Lateral projection, L wrist XR, 454x1166:
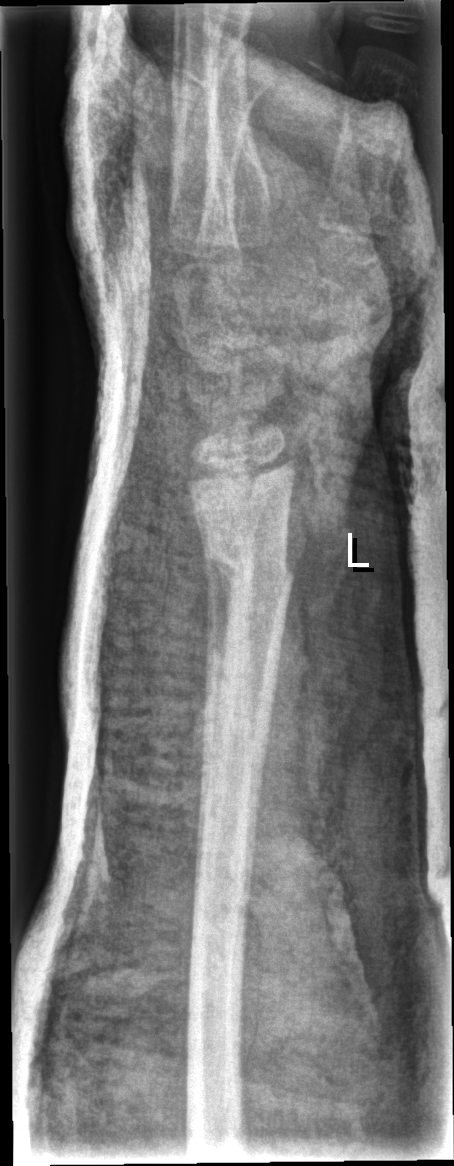 (coordinates are [x1, y1, x2, y2] in image pixels)
Q: Is there a fracture?
A: Bone fracture — (left=206, top=539, right=295, bottom=593)
Q: AO code?
A: Fracture classified AO/OTA 23-M/3.1